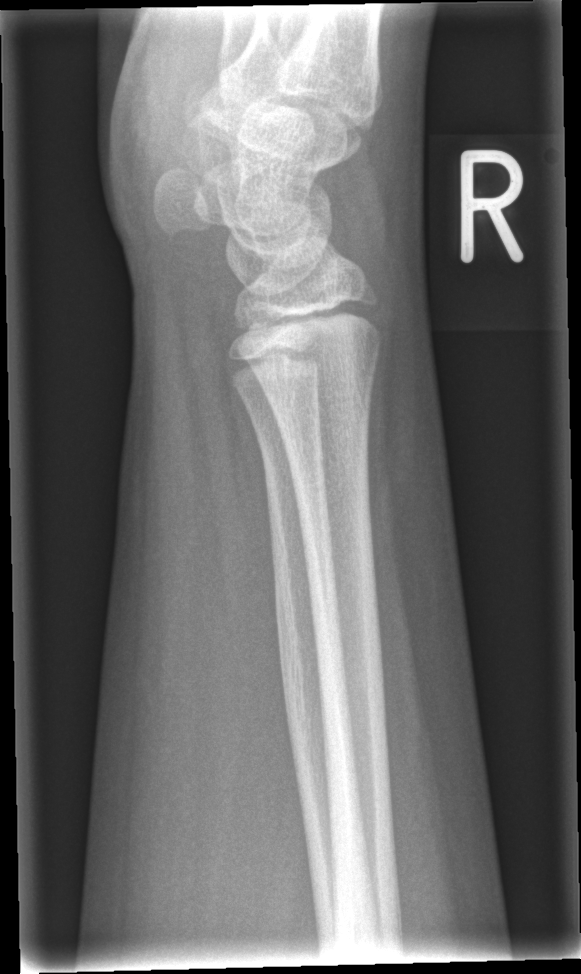

Lateral · right wrist plain radiograph of the wrist · age 10.1 y, girl · detector: Siemens —
Q: Is there a fracture?
A: No fracture bounding box